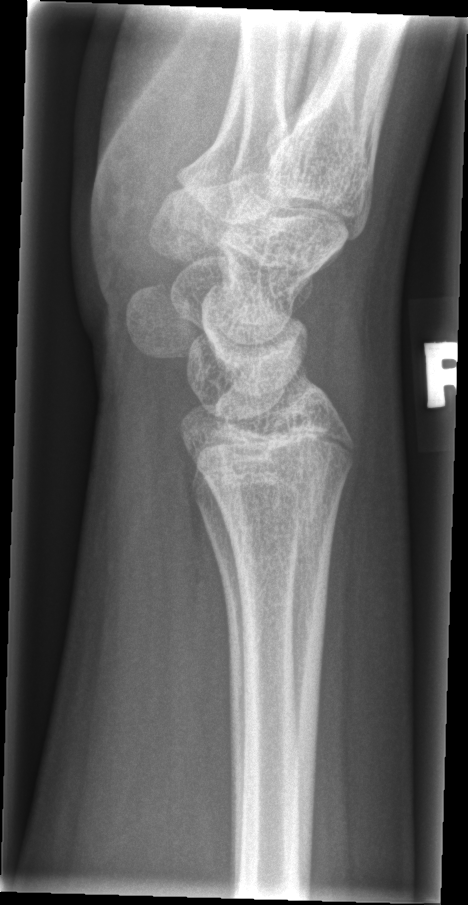
R wrist X-ray | lat view —
No fracture bounding box.